Posteroanterior | Lt wrist XR | 9.5-year-old boy | cast present:

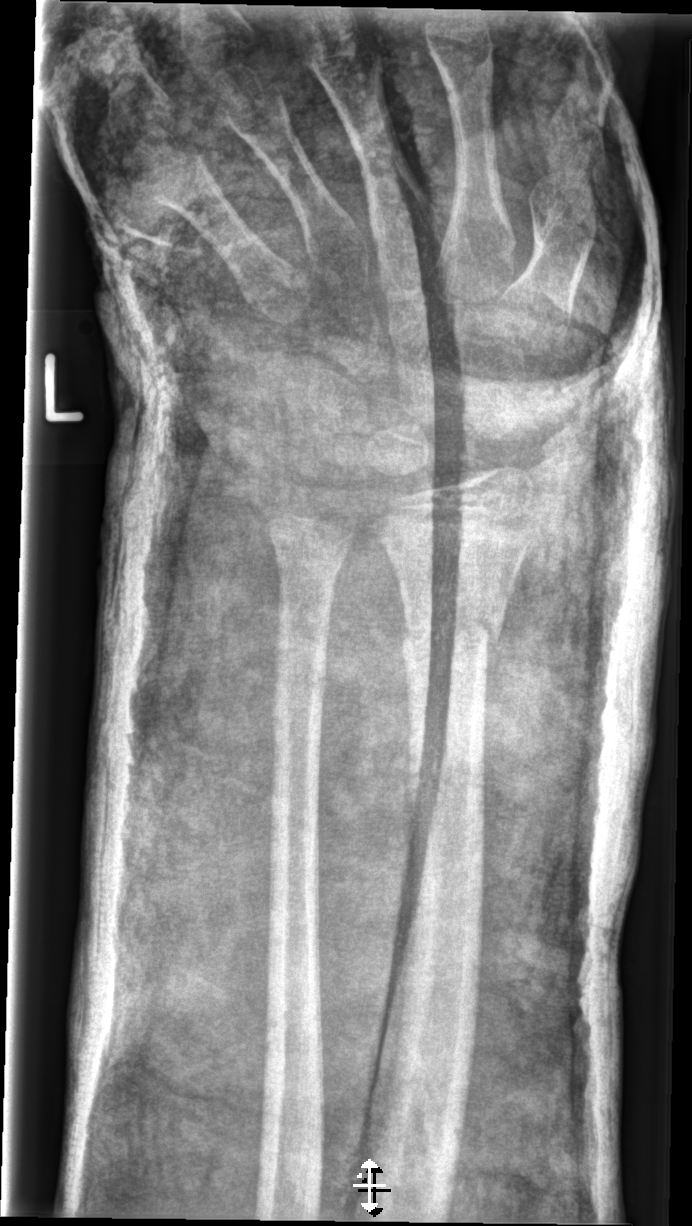

* Fx: 396,589,507,664.